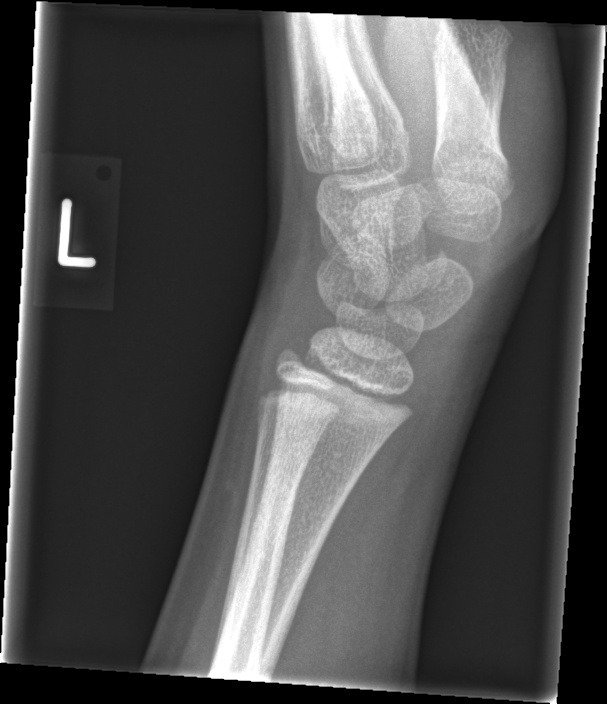

Lat; Lt wrist XR
fracture: none labeled